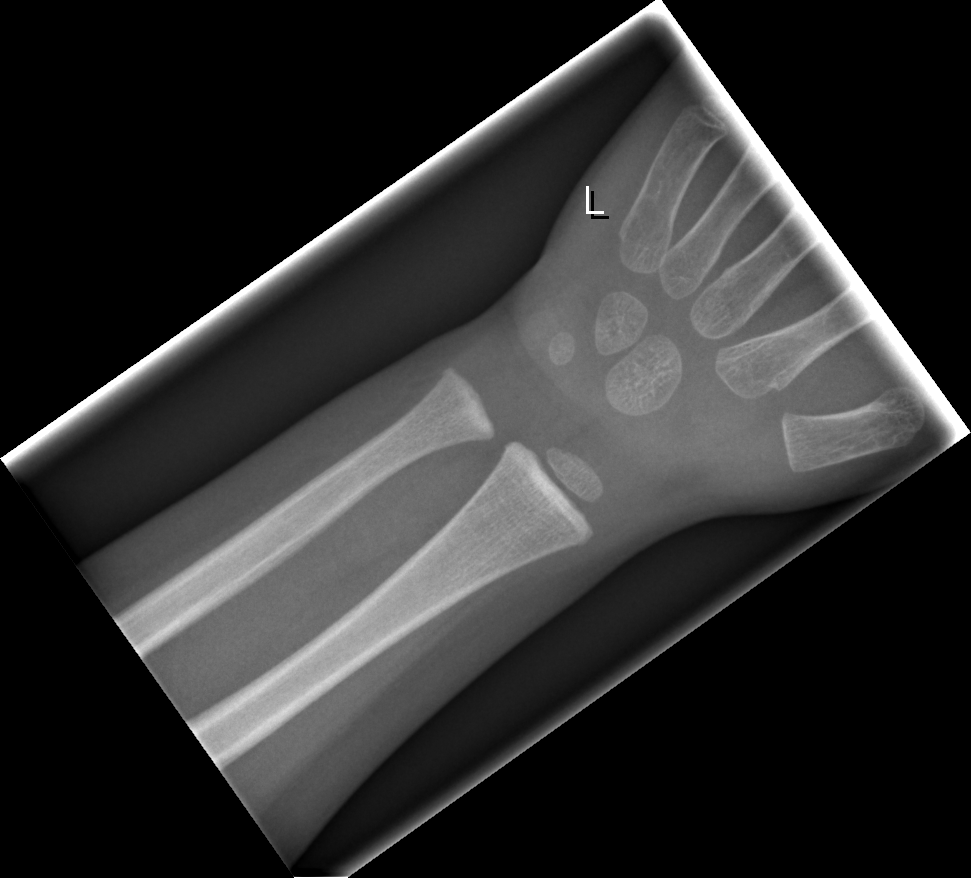 AP view · left wrist plain film · initial study · 971x878:
Fx = none labeled